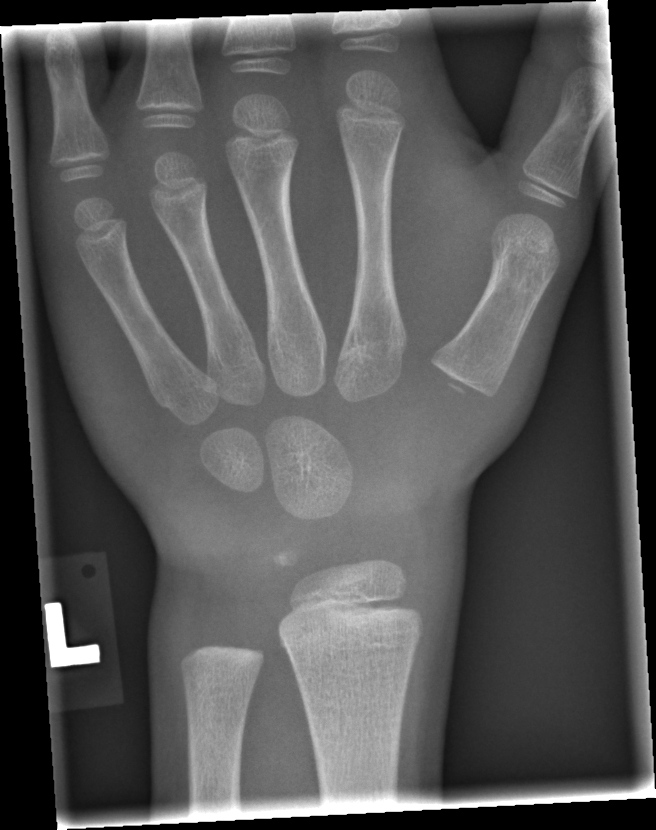

Left wrist plain film · PA projection · age 8.2 y, male · presentation radiograph —
• No fracture annotation.